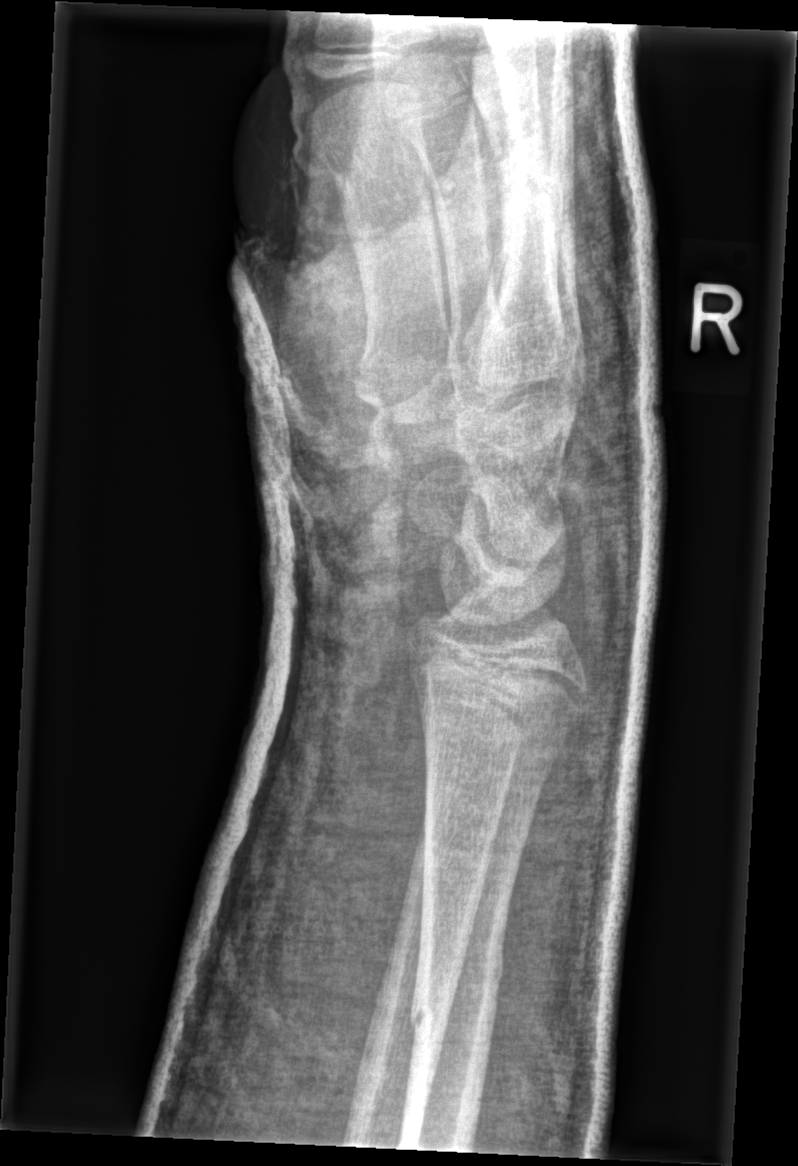 Lateral view, right wrist plain film, follow-up.
Bounding boxes in image-pixel xyxy.
Fracture identified at (left=406, top=956, right=507, bottom=1039).
Fracture classified AO/OTA 22r-D/4.1; 23u-E/7.